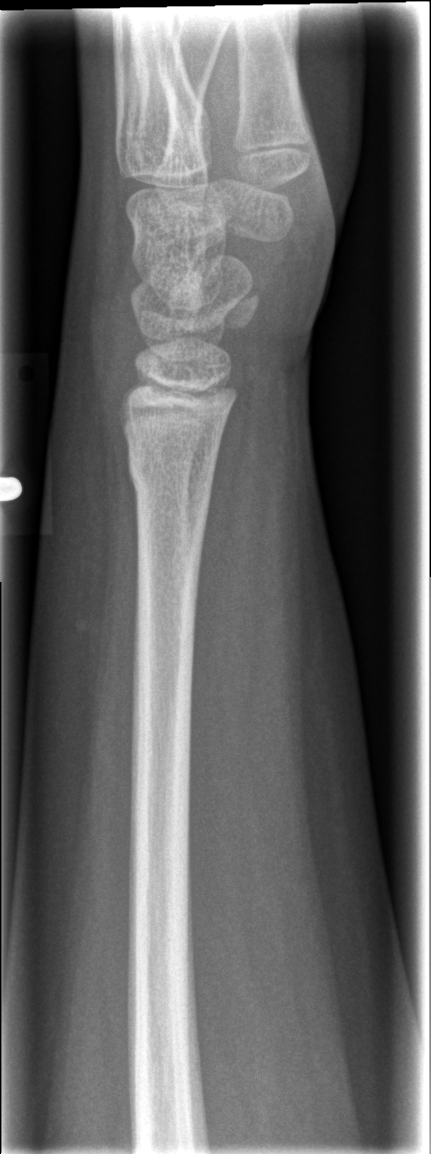
Left wrist X-ray; lateral projection; 9.1-year-old female; image size 431x1154:
AO code 23r-M/2.1. Fx identified at bbox(125, 448, 216, 502).